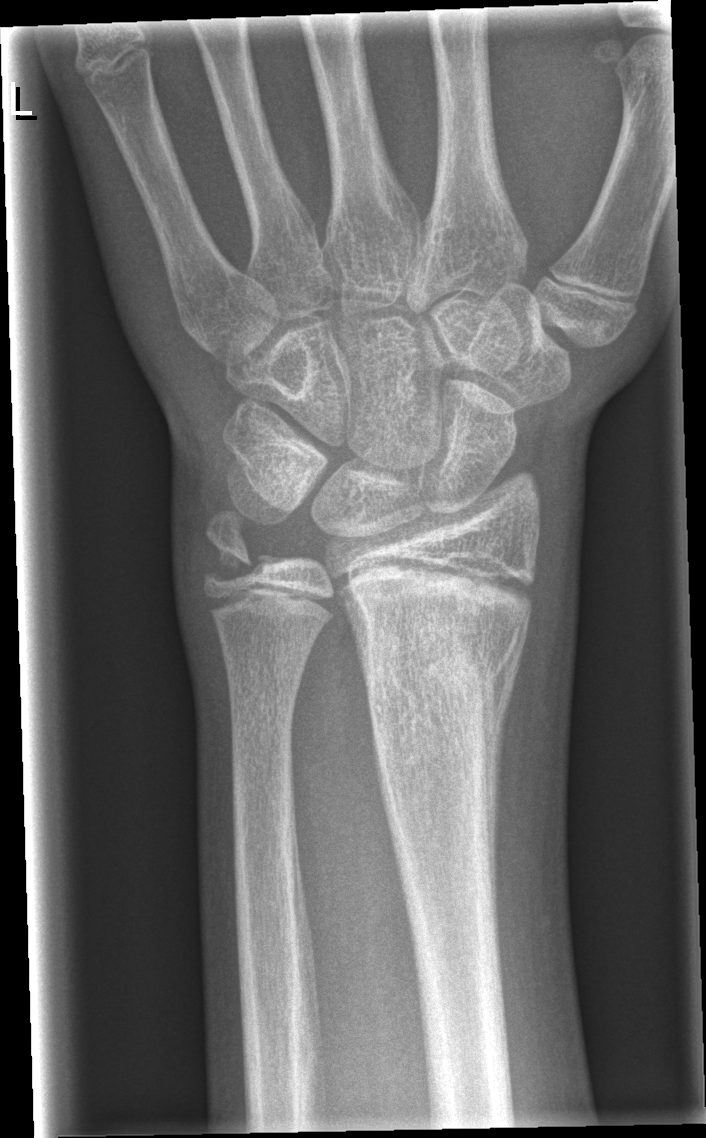
Lt wrist X-ray | frontal view | Siemens:
# boxes as x1,y1,x2,y2 (top-left / bottom-right, pixel units)
periostealreaction: (left=475, top=608, right=530, bottom=1002)
ao: 23r-M/3.1; 23u-E/7
fracture: 2 @ (left=343, top=601, right=517, bottom=722) (left=197, top=505, right=283, bottom=587)